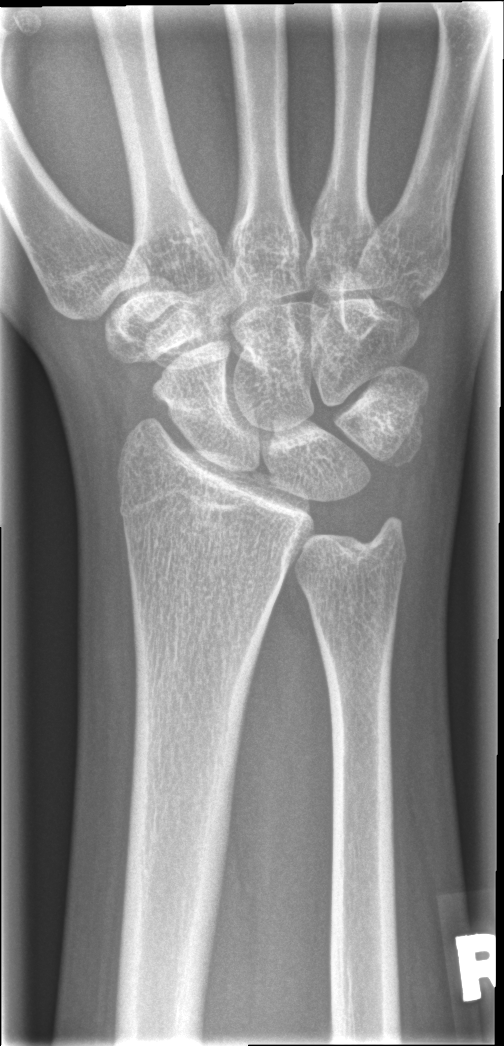
Right wrist radiograph | PA view | index exam | equivocal findings | image size 504x1046.
AO/OTA: 23r-M/2.1
Bone fracture: present but not clearly seen in this view